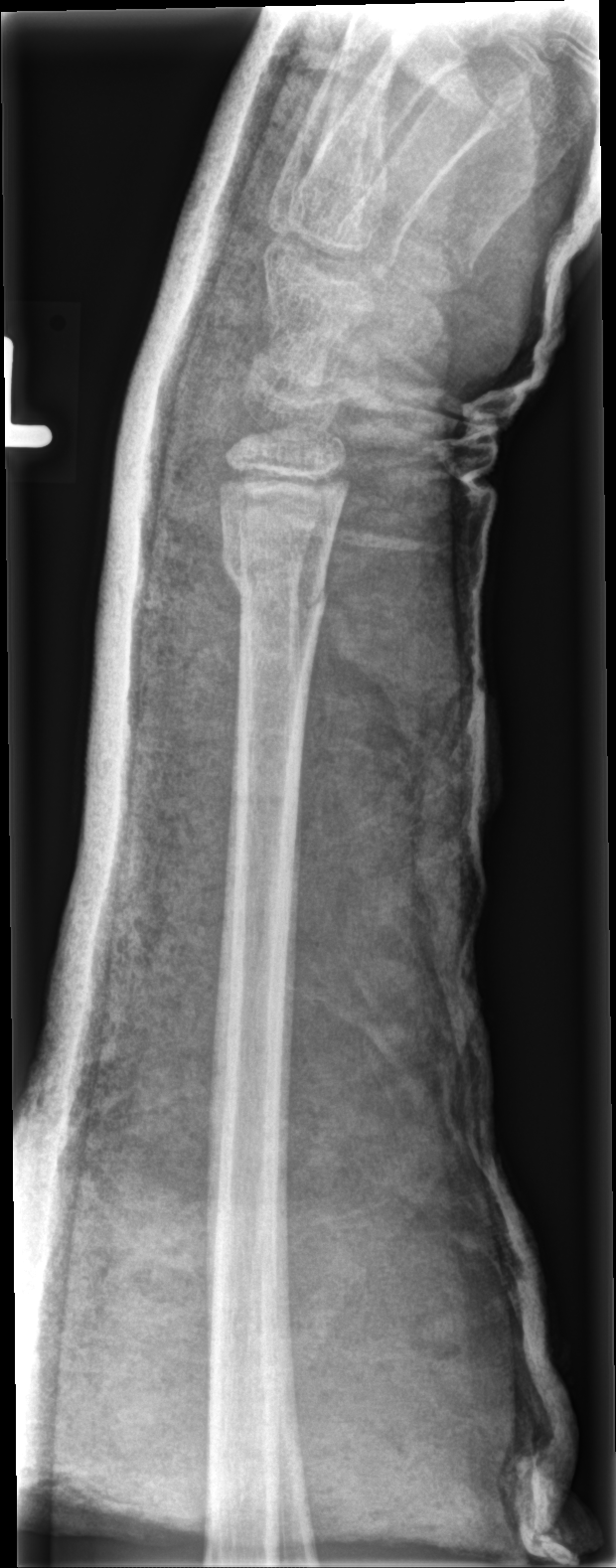
Lat view · left wrist radiograph · imaged through cast.
Bone fracture: bbox(220, 540, 330, 630).